Lateral view; left wrist plain film; boy, 15.5 yo

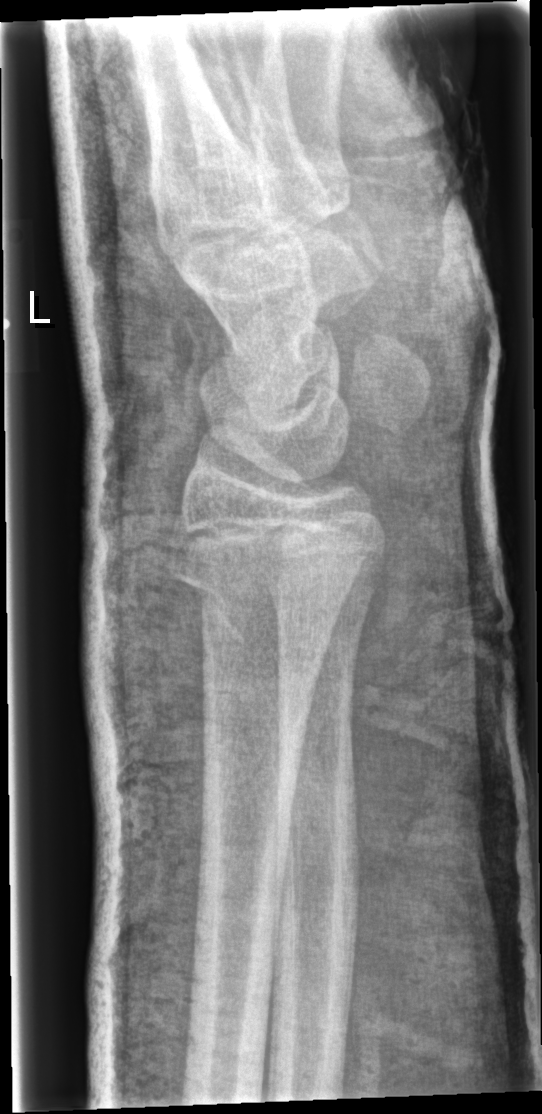
FINDINGS — (boxes as x1,y1,x2,y2 (top-left / bottom-right, pixel units)) Bone fracture identified at (left=160, top=545, right=374, bottom=636).